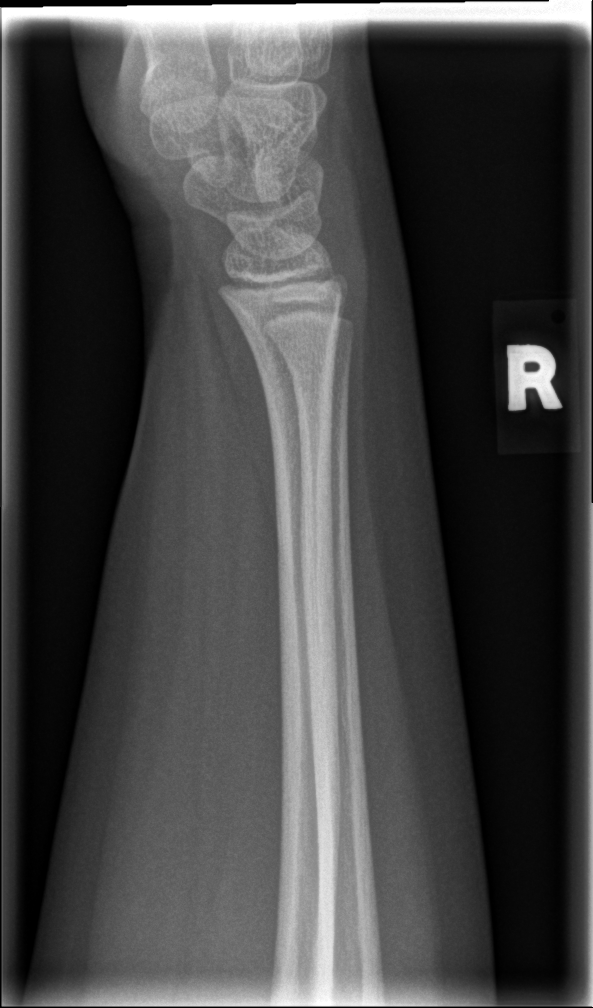

Lat | right wrist plain radiograph of the wrist | index exam
Fx: none labeled